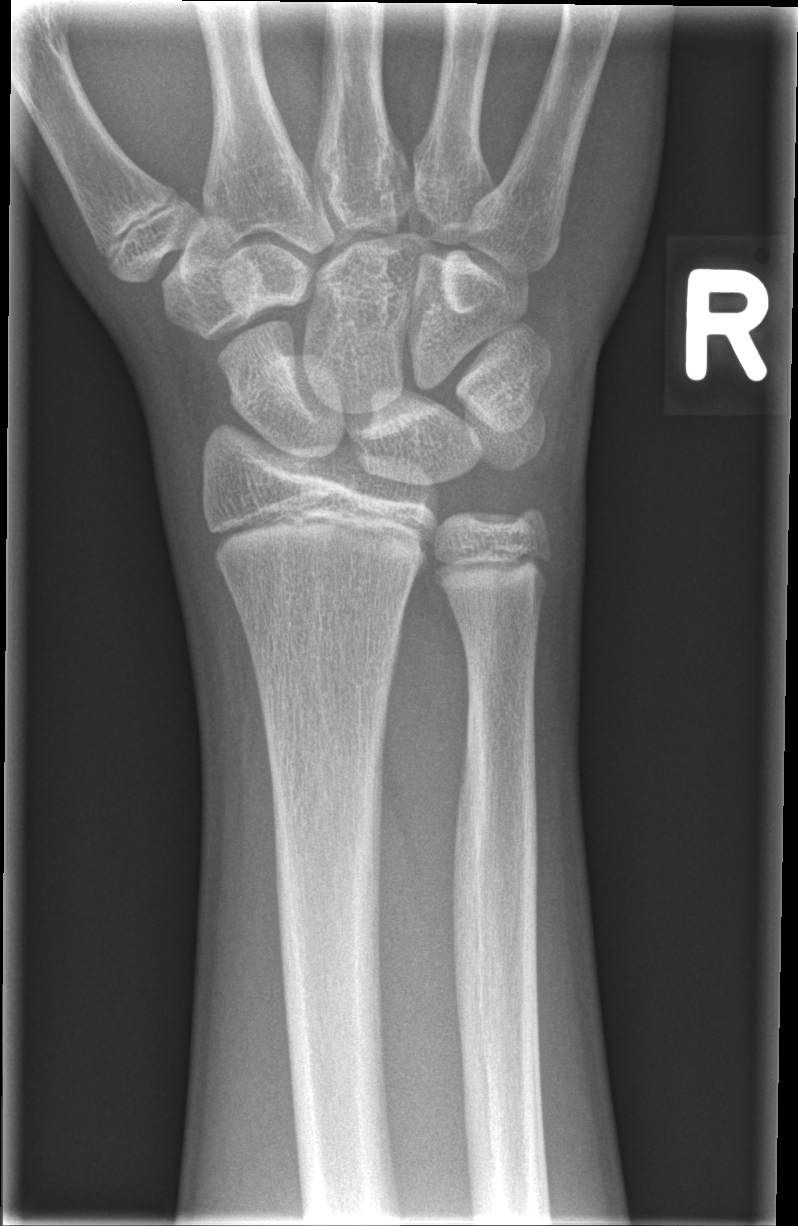 Frontal, R pediatric wrist radiograph, 12.8-year-old boy, 114.9 mm image width
- Fx: none.